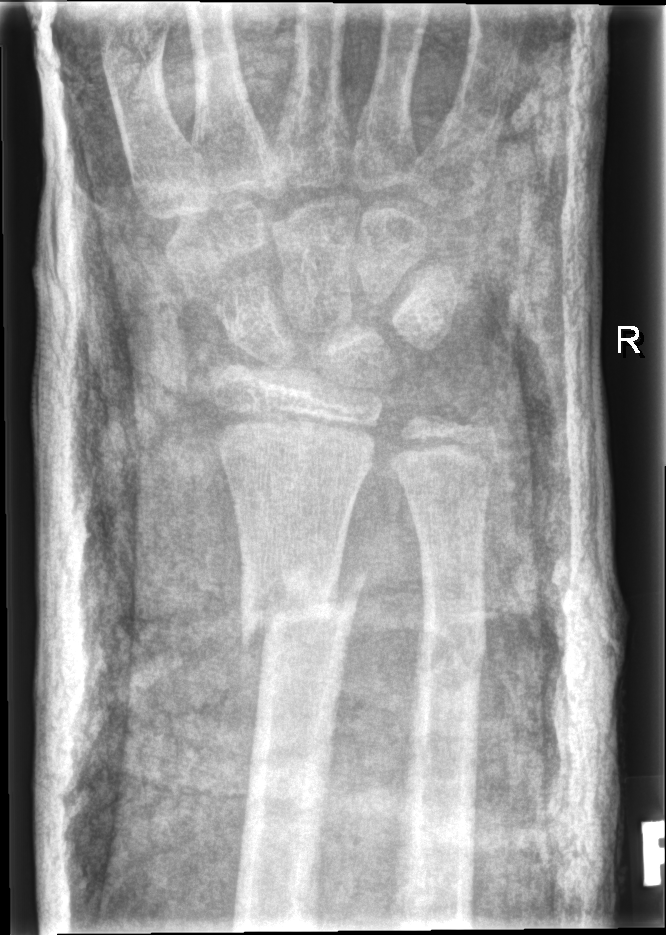
Posteroanterior; R wrist X-ray; 9.9-year-old female; in cast; 666 x 935 px
FINDINGS — Bone fracture identified at 235 557 370 653
  409 613 491 693. AO/OTA classification: 23-M/3.1; 23u-E/7.